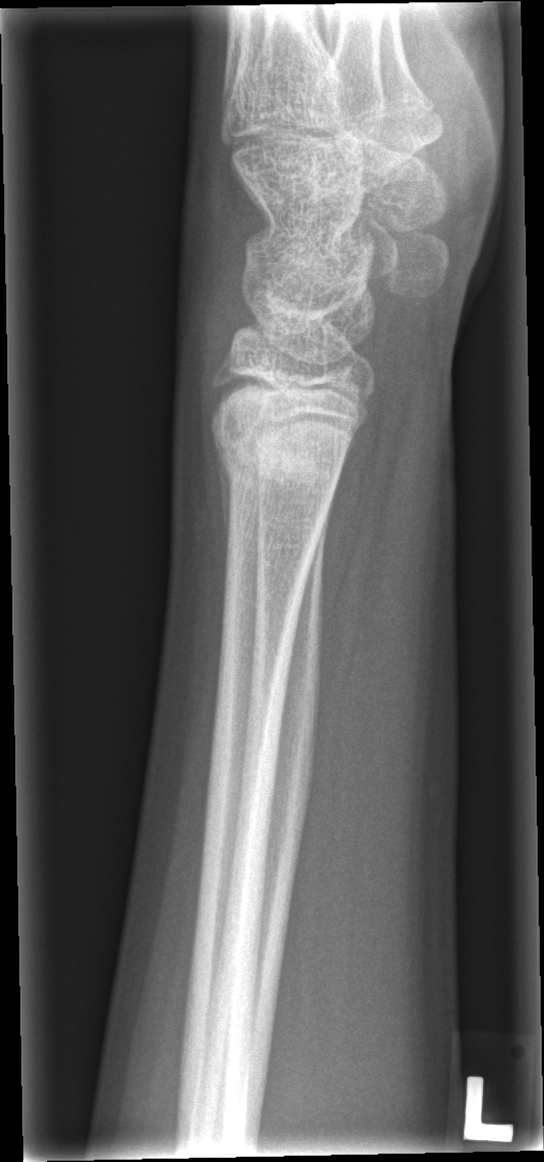

Lt wrist radiograph, lat view, subsequent exam, detector: Siemens.
- Periosteal reaction identified at [x1=214, y1=436, x2=234, y2=591].
- AO code 23r-M/3.1; 23u-E/7.
- Fracture — [x1=207, y1=409, x2=365, y2=493].